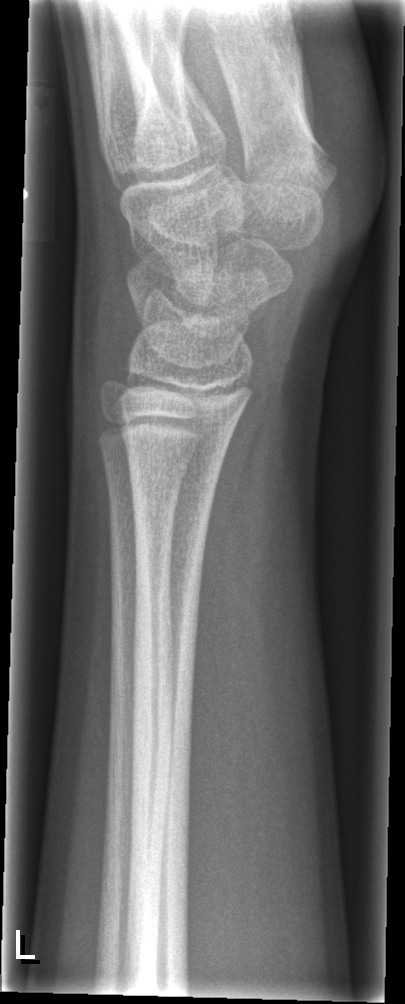
Lt wrist radiograph | lateral | 10.9y F | acquired on Siemens | 58.3 mm image width
No Fx annotated.